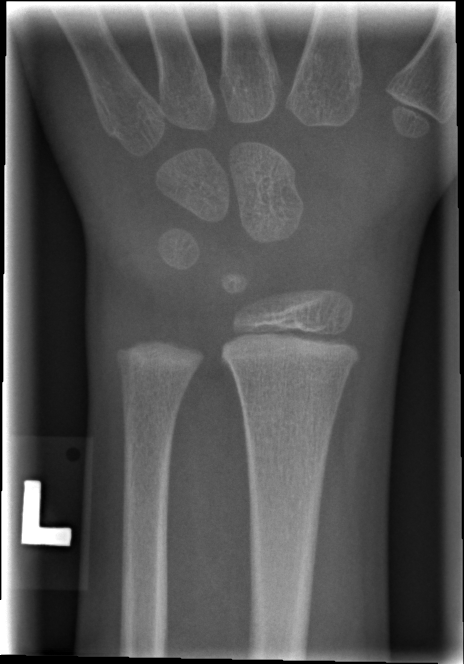
AP view · left pediatric wrist radiograph · pediatric patient (male, age 5.7) · 66.8 mm image width · image size 464x664.
• No fracture labeled.